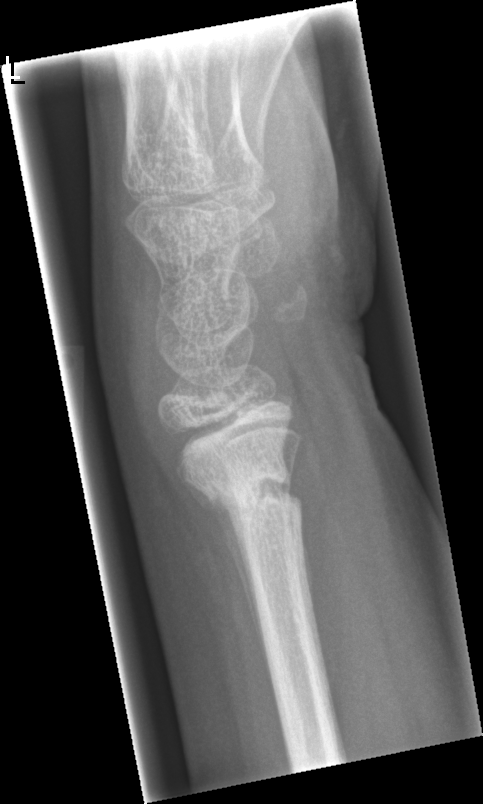 Lateral | L wrist radiograph | pediatric patient (girl, age 8.9) | Siemens:
FINDINGS — Decreased bone density (osteopenia). Fracture — (left=187, top=451, right=310, bottom=524). Periosteal reaction identified at (left=183, top=478, right=272, bottom=680).